Lateral view | right wrist X-ray | age 13.9 y, male | imaged through cast

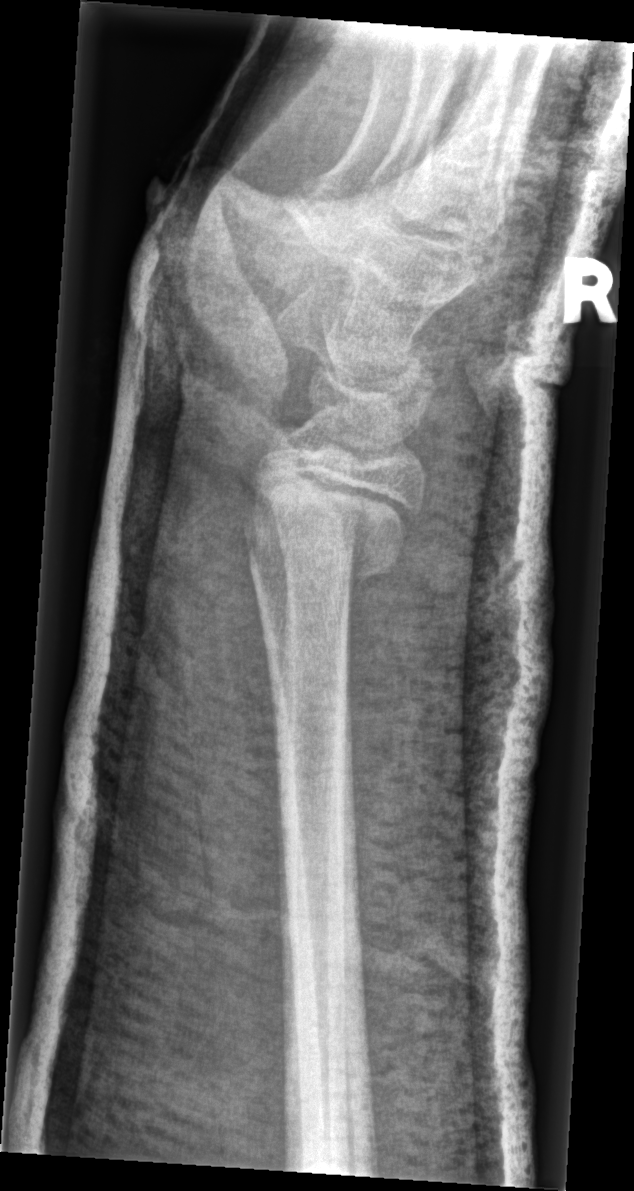

  fracture: 1 @ 236 470 413 588
  ao: 23r-M/3.1; 23u-E/7